Lt wrist XR, lat view, subsequent exam, 618 by 1134 pixels:

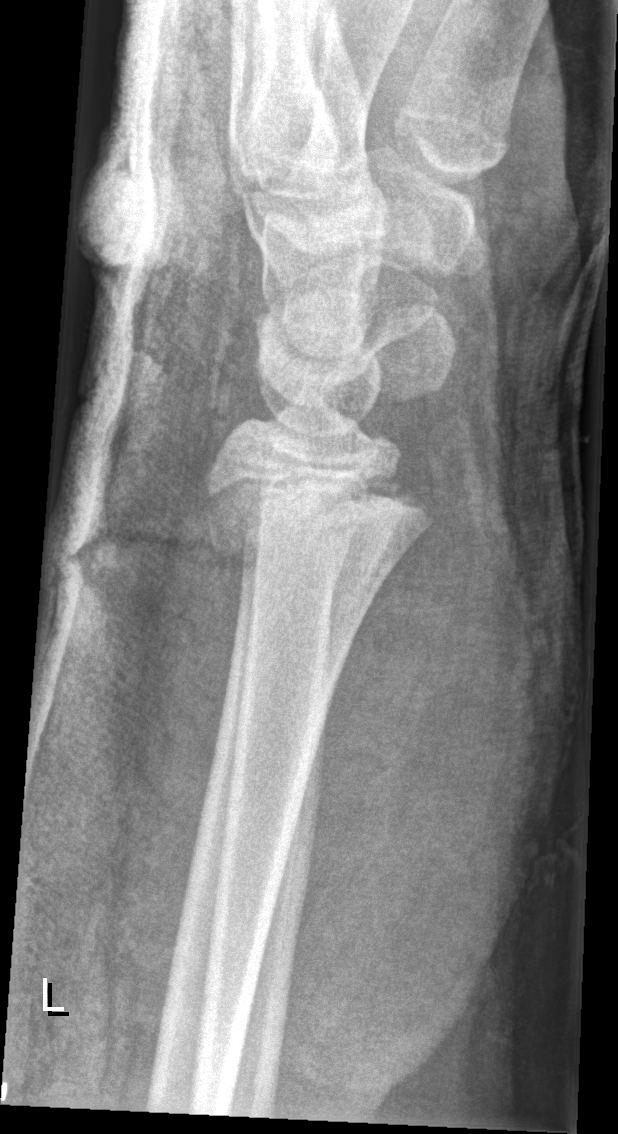

Pixel coordinates, top-left origin, xyxy. Fracture classified AO/OTA 23r-E/2.1; 23u-E/7. Fx identified at [200, 447, 435, 563].